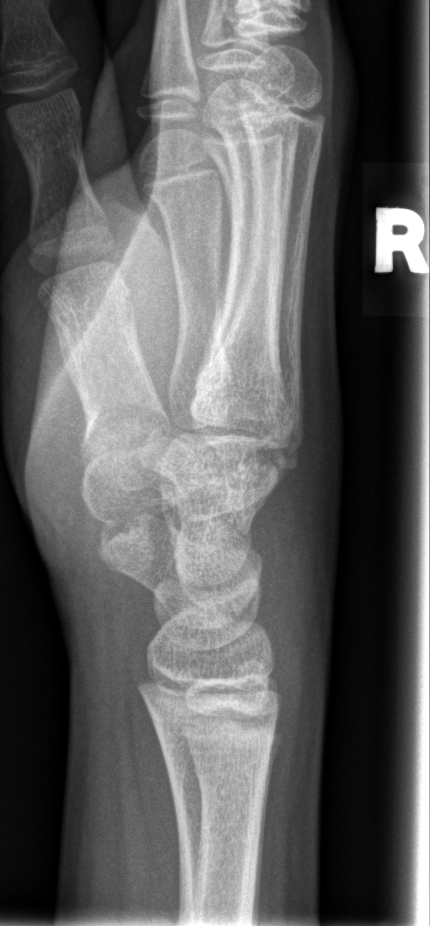 Lateral · right wrist X-ray · 12.1-year-old boy · image width 61.9 mm
No fracture labeled.